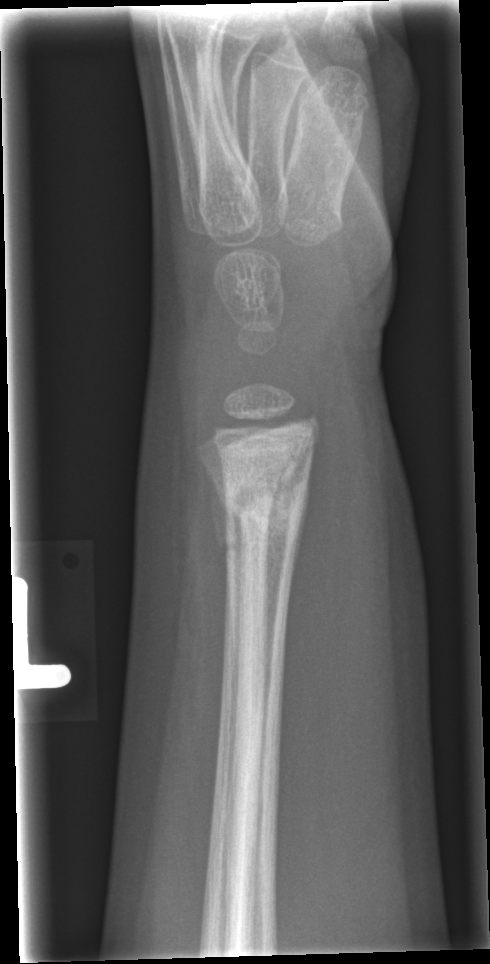

Lat · L pediatric wrist radiograph · pediatric patient (female, age 5.2) · follow-up study:
Fracture = 1 @ 210,455,312,542
AO code = 23r-M/3.1; 23u-M/2.1
Periosteal reaction = 210,481,248,589
  289,466,310,586
Osteopenia = present